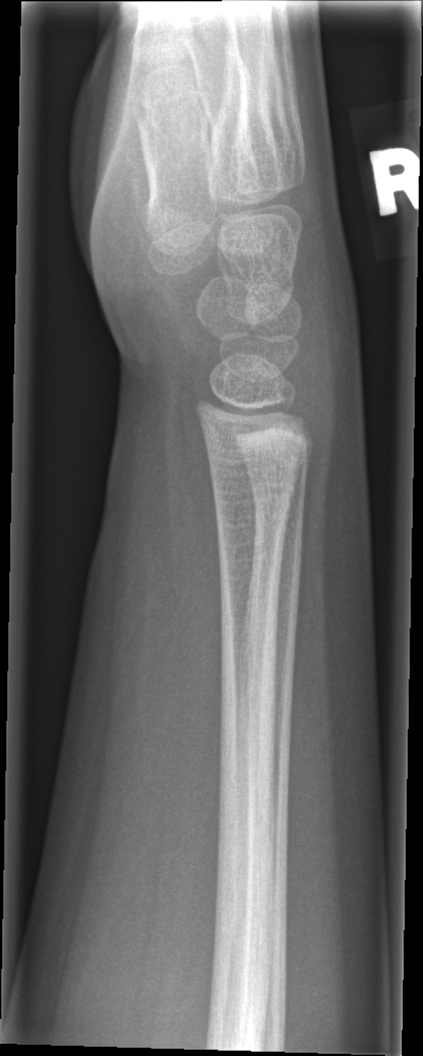
Lateral view | right wrist plain film | girl, 6.7 yo:
Findings: No fracture bounding box.